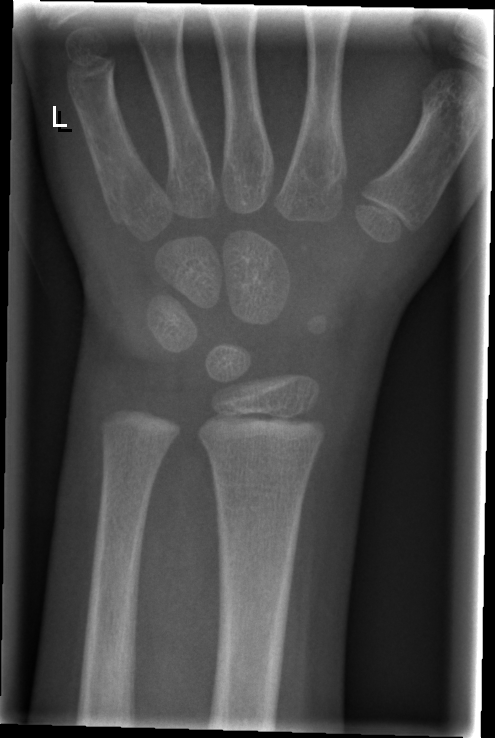 PA/AP projection · left wrist plain film.
- No fracture bounding box.